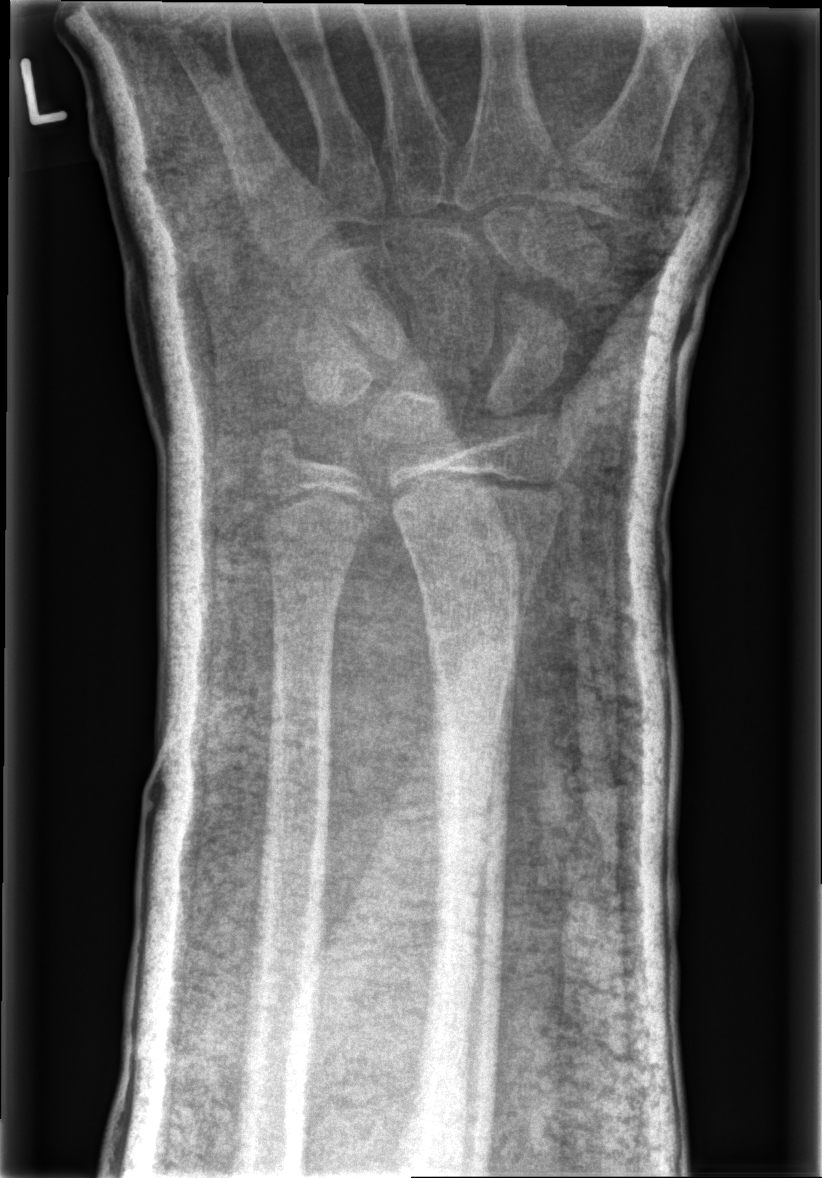 Posteroanterior projection · left wrist plain radiograph of the wrist · 12.2y M · subsequent exam · cast present:
Fracture present, but no bounding box because it is not clearly seen in this view.